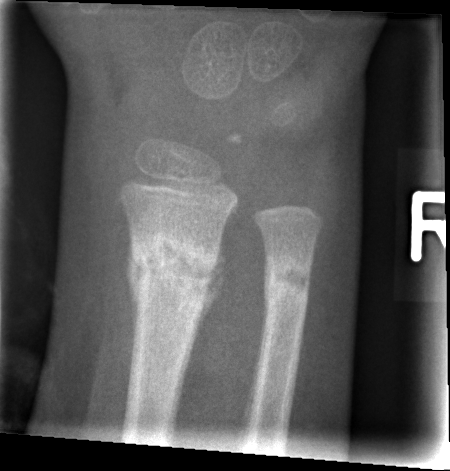

Right wrist plain film; AP; girl, 3 yo.
osteopenia = present
fracture = 125,232,221,305; 263,249,315,316
periosteal thickening = 165,232,225,435; 123,231,143,366